Lateral view | Lt plain radiograph of the wrist | male, 15.2 yo | subsequent exam | imaged through cast

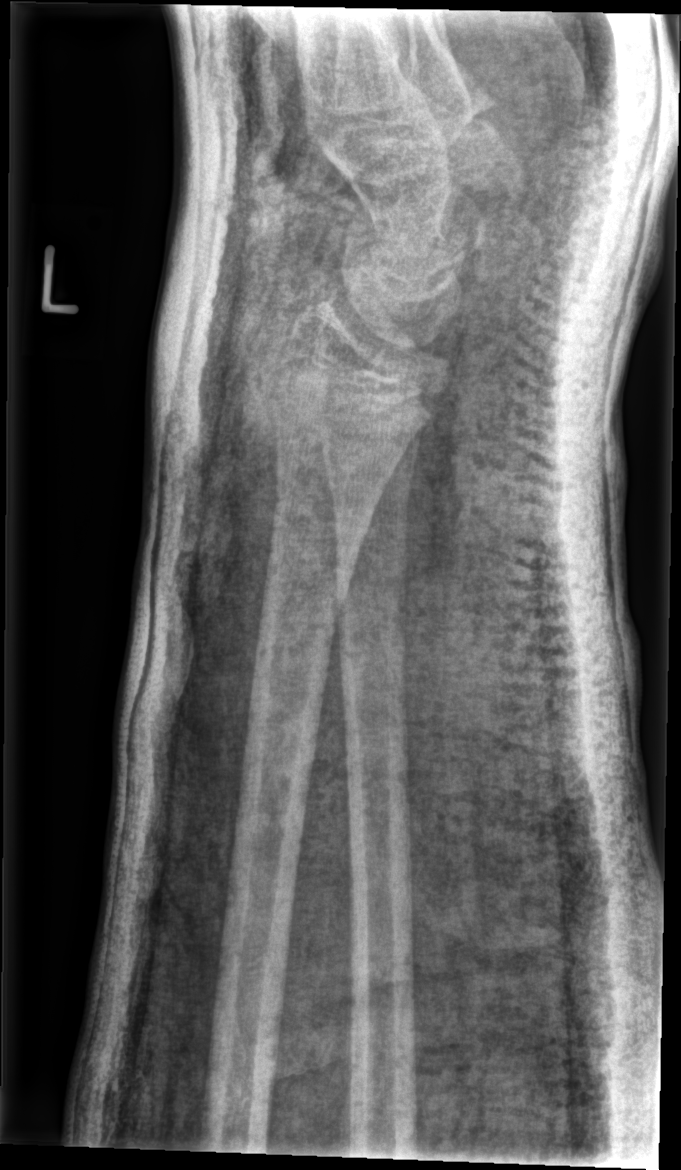
(bounding boxes in image-pixel xyxy)
Q: AO code?
A: Fracture classified AO/OTA 23-M/2.1
Q: Fracture present?
A: Fx — (left=247, top=576, right=356, bottom=697)